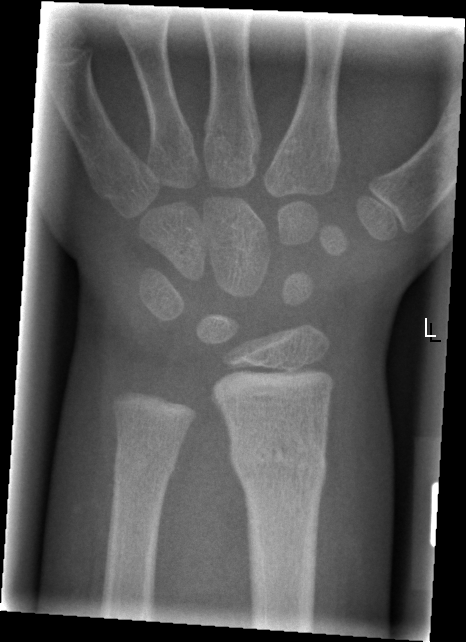
Left wrist plain film · PA/AP · girl, 4.7 yo · 466 x 642 px —
AO code: 23-M/2.1
Fracture: (left=226, top=429, right=330, bottom=500), (left=109, top=434, right=181, bottom=484)